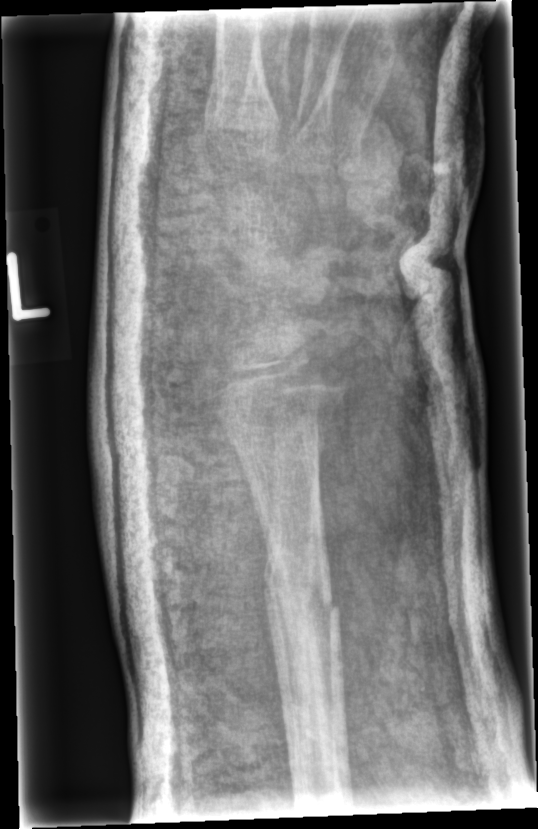 Lat view, left wrist XR, cast present, image width 77.5 mm —
• Bounding boxes in image-pixel xyxy.
• Bone fracture: bbox(260, 549, 343, 635).
• Fracture classified AO/OTA 22-D/2.1.